Lateral · right wrist XR · 6.1y F:
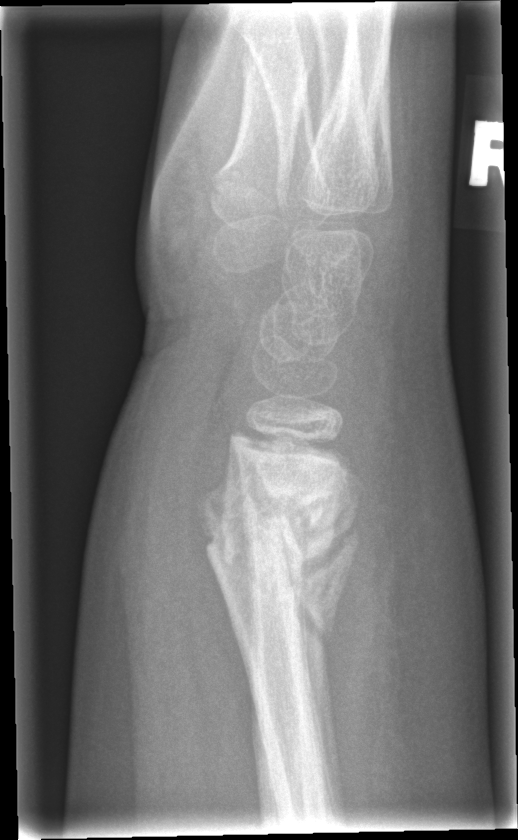
{
  "_coords": "boxes as x1,y1,x2,y2 (top-left / bottom-right, pixel units)",
  "osteopenia": "present",
  "fracture": "198 485 364 645"
}